R wrist radiograph | lat projection | pediatric patient (boy, age 9.3)

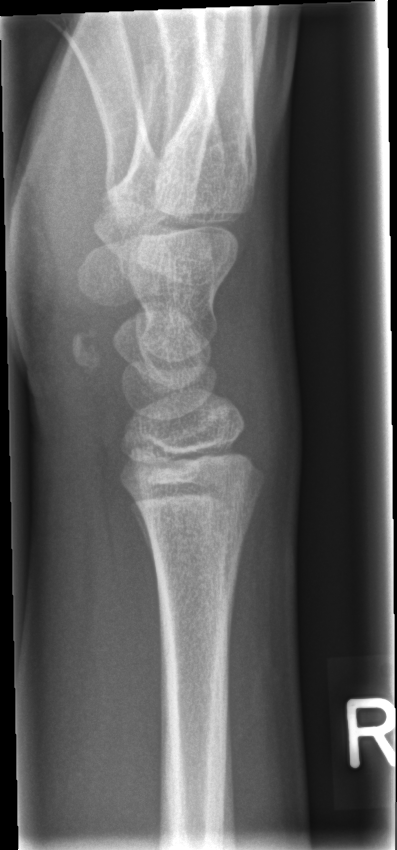
No fracture annotation.